Rt wrist plain film; posteroanterior projection; cast in situ; 586 by 994 pixels: 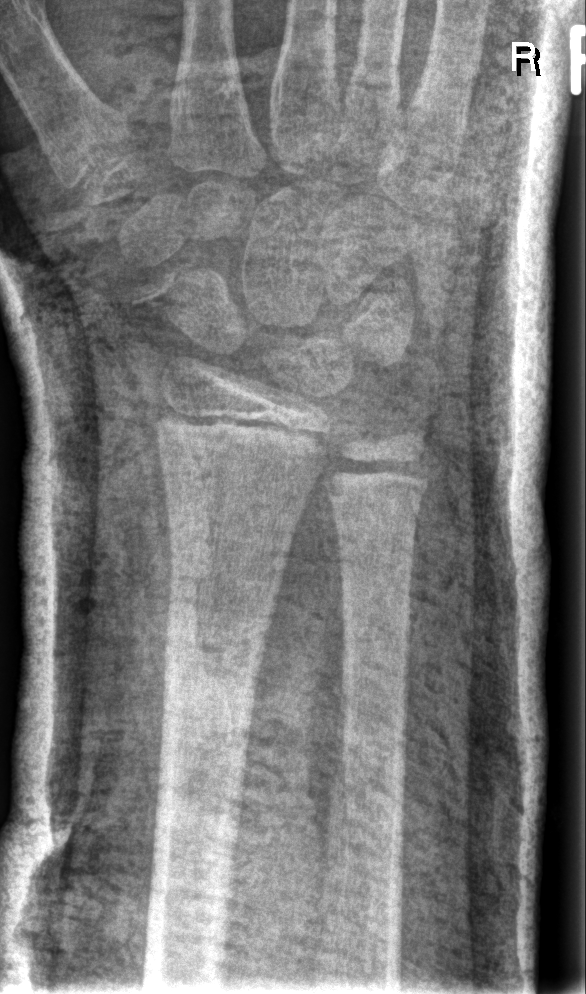

AO/OTA = 23-M/2.1
Fx = present but not clearly seen in this view